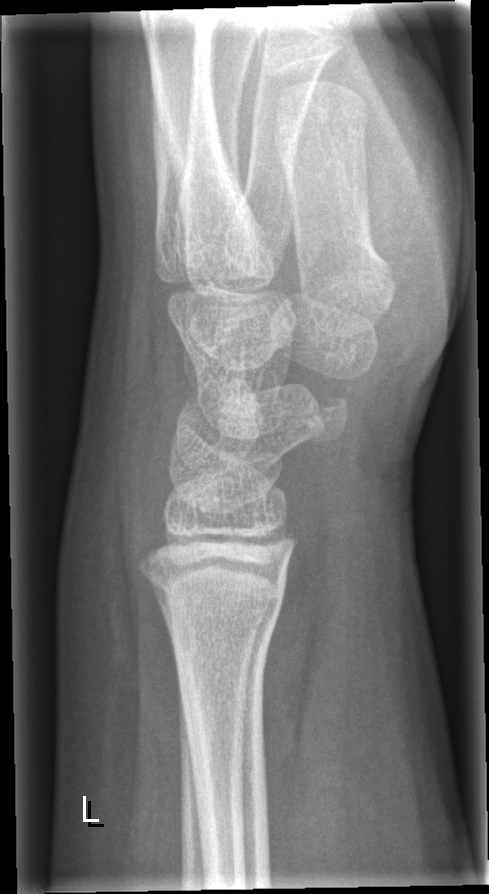

Lateral projection | left wrist X-ray:
bone fracture: 1 @ (133, 532, 300, 660)
AO/OTA: 23r-E/2.1